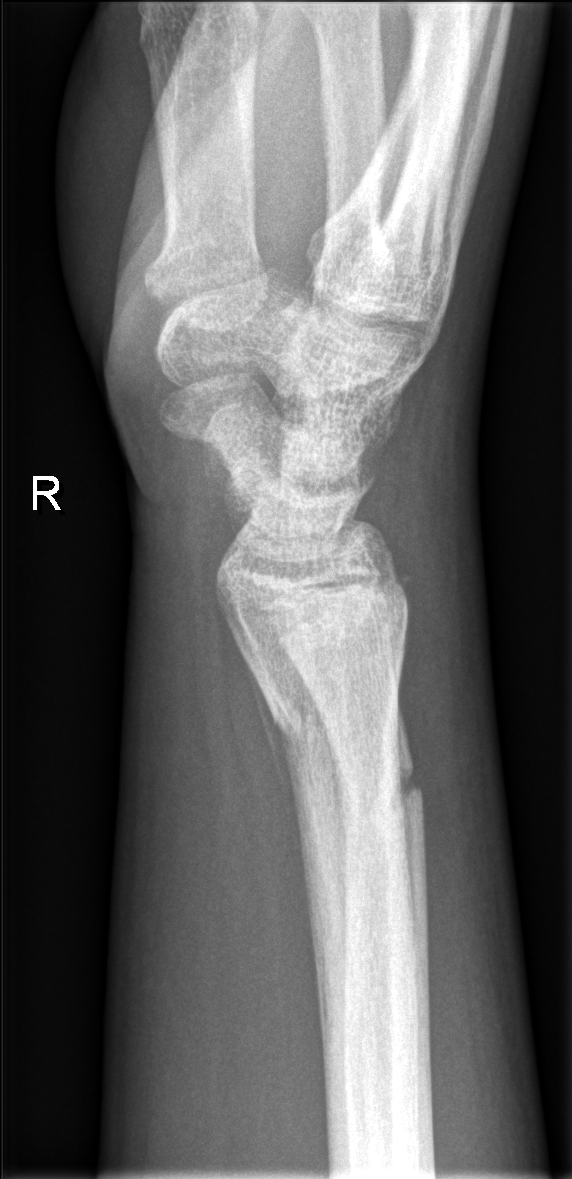
Lateral projection; R wrist plain film; follow-up —
periostealreaction: <244,656>-<307,889>
osteopenia: present
fracture: 2 @ <231,573>-<416,737>, <336,755>-<425,822>